Lateral view; left wrist X-ray; age 8.5 y, girl; detector: Siemens; 632x1126 — 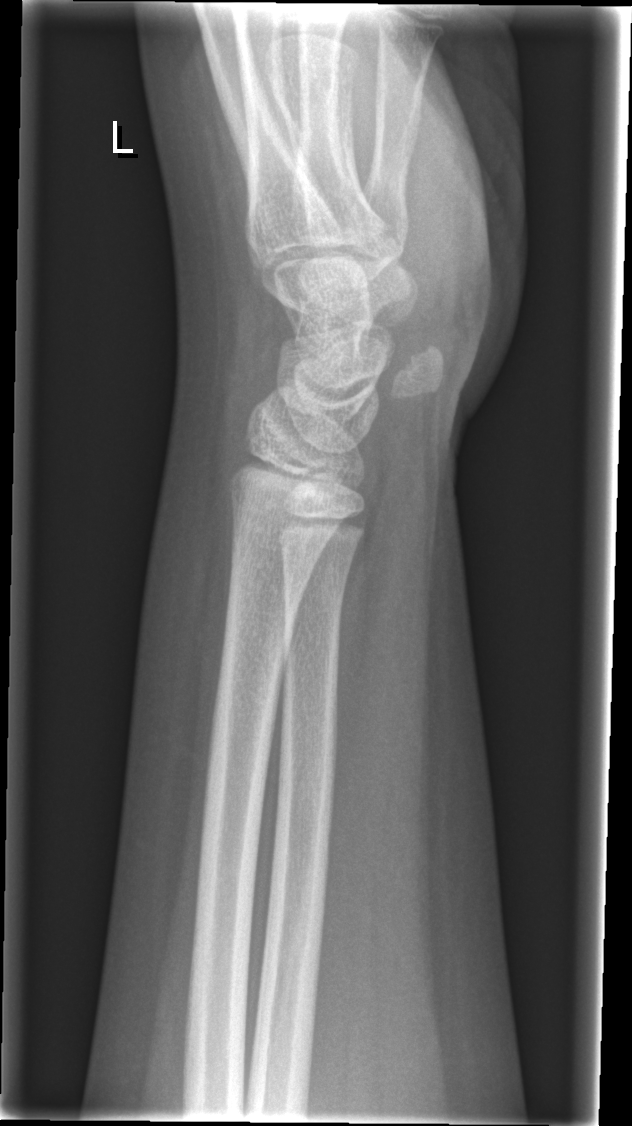
  fracture: none labeled